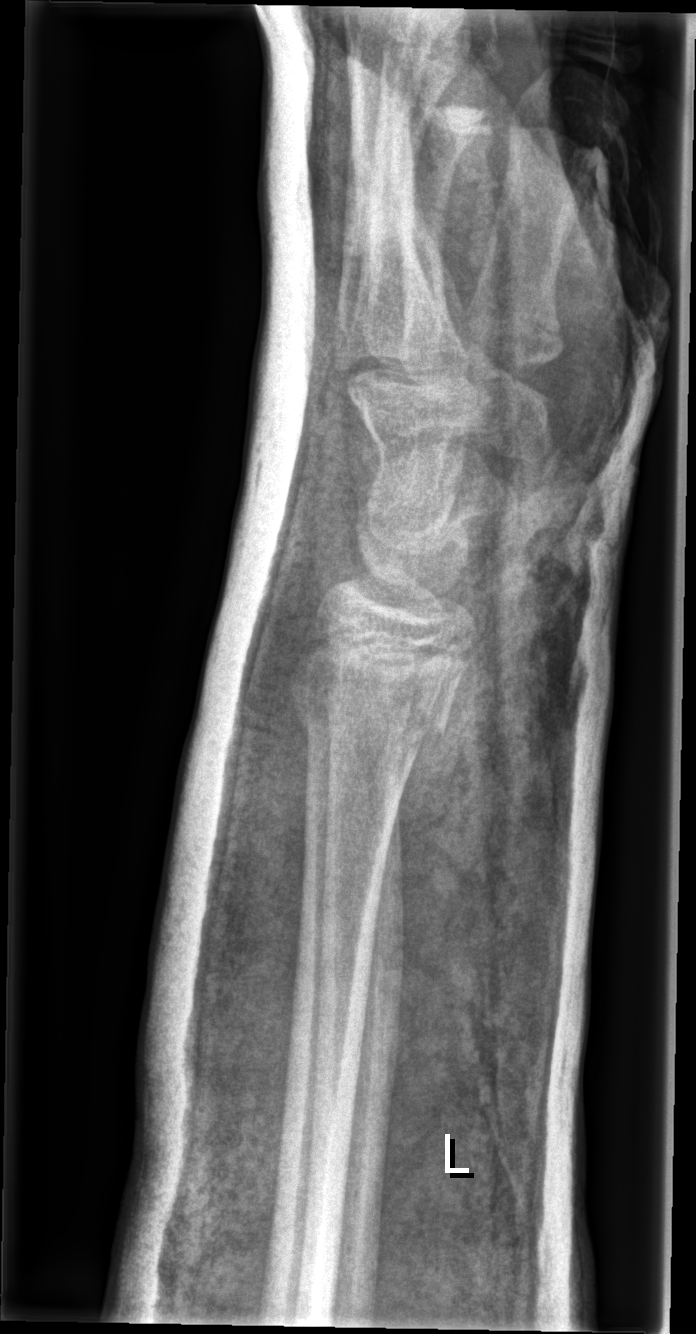
L wrist radiograph | lateral projection | follow-up | imaged through cast:
AO code = 23r-M/3.1; 23u-E/7
Fx = 1 @ [x1=289, y1=667, x2=464, y2=766]